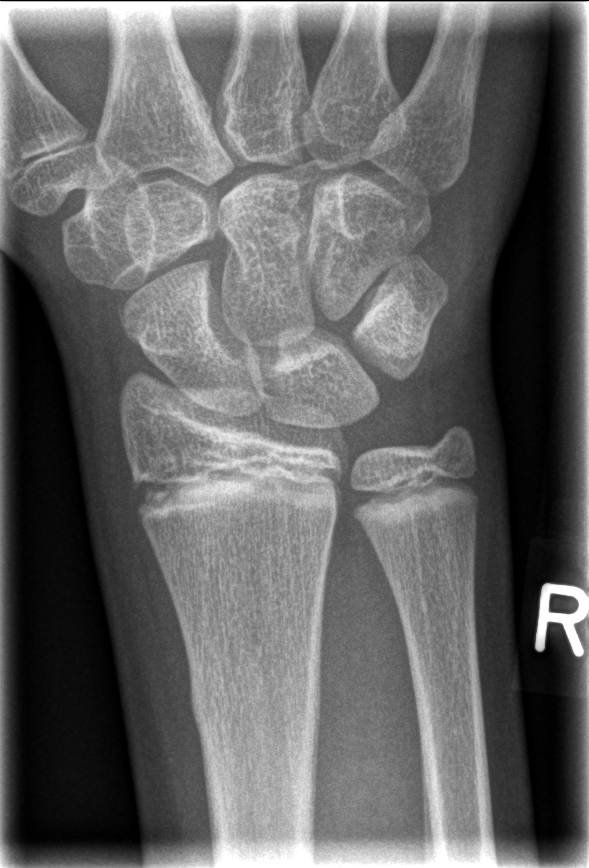 Rt wrist XR; frontal view; age 13.1 y, boy; index exam; acquired on Siemens:
fracture: 1 @ bbox(184, 648, 324, 745)